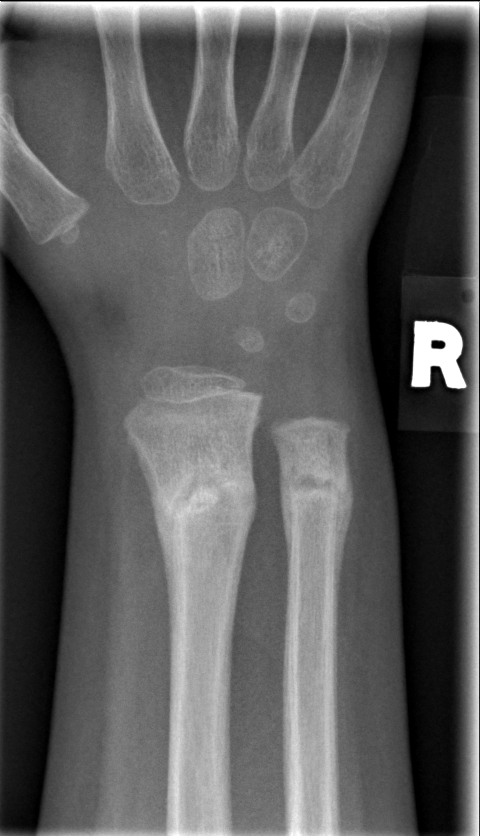

PA/AP | right wrist radiograph | 5.1-year-old male | subsequent exam
(boxes as x1,y1,x2,y2 (top-left / bottom-right, pixel units))
Q: Is there a fracture?
A: Bone fracture identified at (left=148, top=457, right=260, bottom=547) (left=279, top=458, right=357, bottom=532)
Q: Locate any periosteal reaction.
A: Periosteal thickening — (left=333, top=441, right=356, bottom=766); (left=279, top=454, right=293, bottom=580)
Q: Is there osteopenia?
A: Decreased bone density (osteopenia)
Q: AO code?
A: AO/OTA classification: 23-M/3.1